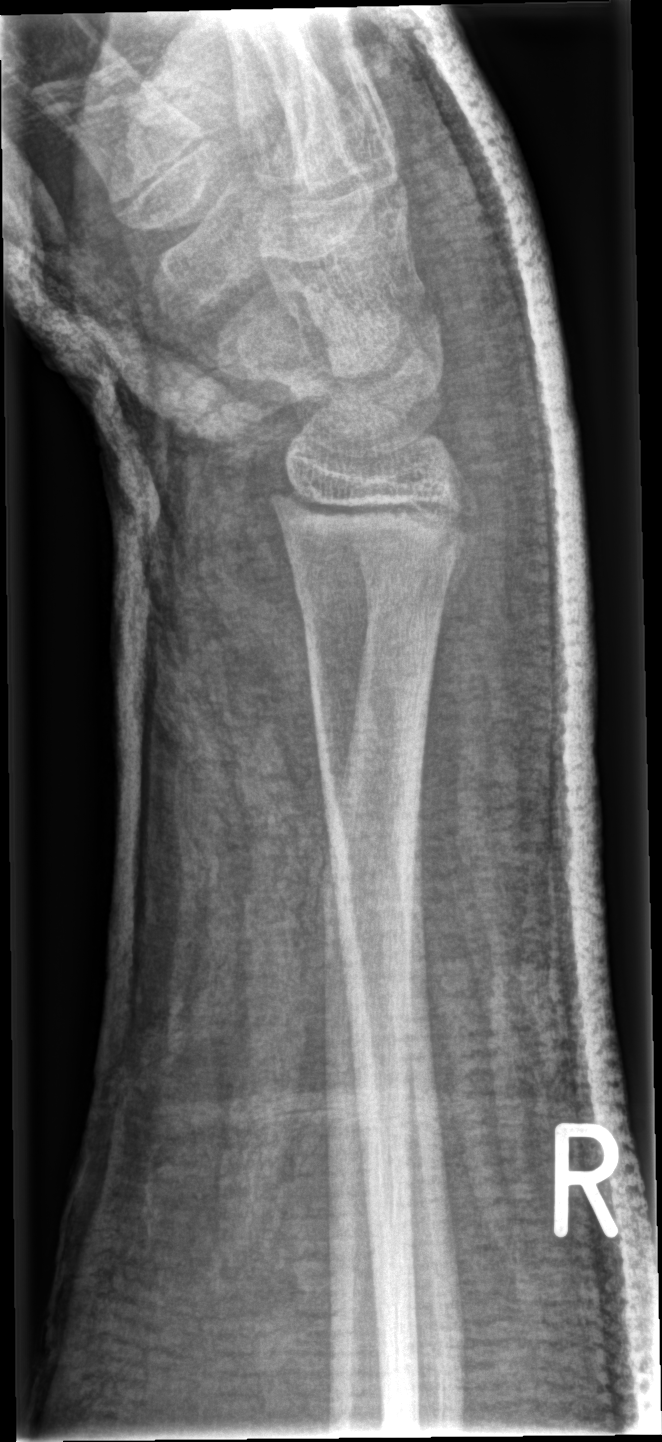

Right wrist plain film; lateral projection —
Bone fracture: bbox(290, 520, 480, 624)